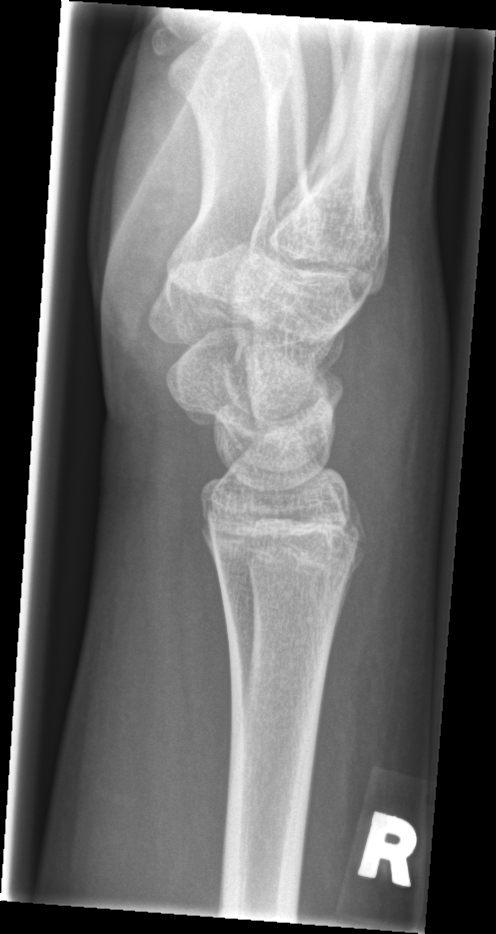

R pediatric wrist radiograph, lateral projection, 16.2-year-old girl, 496 by 934 pixels:
FINDINGS — Fracture: bbox(210, 540, 369, 608). Soft tissue abnormality: bbox(297, 428, 448, 870).